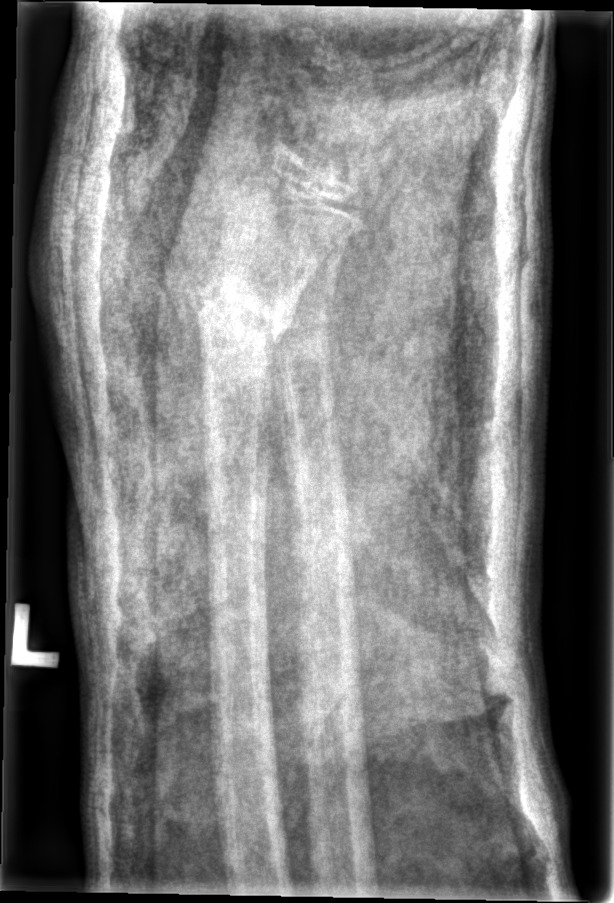 Left pediatric wrist radiograph · lateral projection · pediatric patient (female, age 8.2) · Siemens:
• Bone fracture: [192, 275, 290, 360]; [272, 309, 337, 370].
• Fracture classified AO/OTA 23-M/3.1.